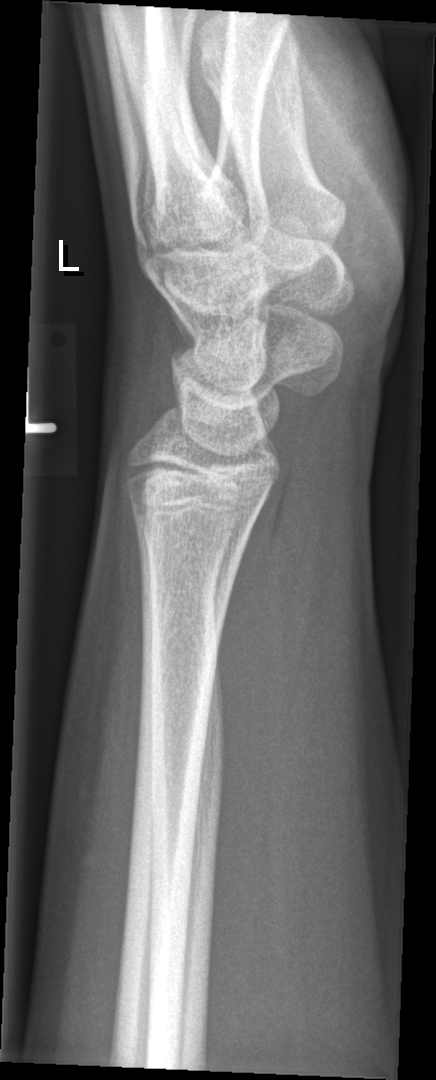

Lt plain radiograph of the wrist; lat projection; age 12 y, girl; index exam —
  fracture: none labeled